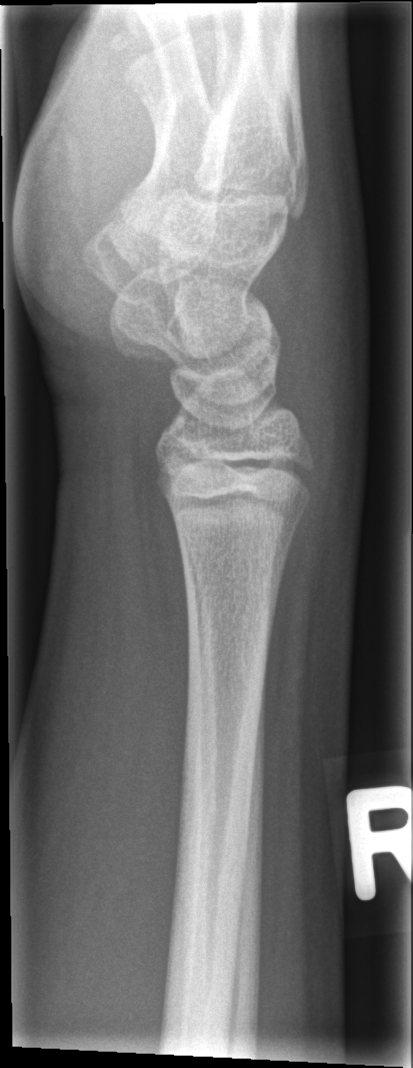
R wrist X-ray, lateral, 13.7-year-old boy, image width 59.5 mm:
No Fx annotated.